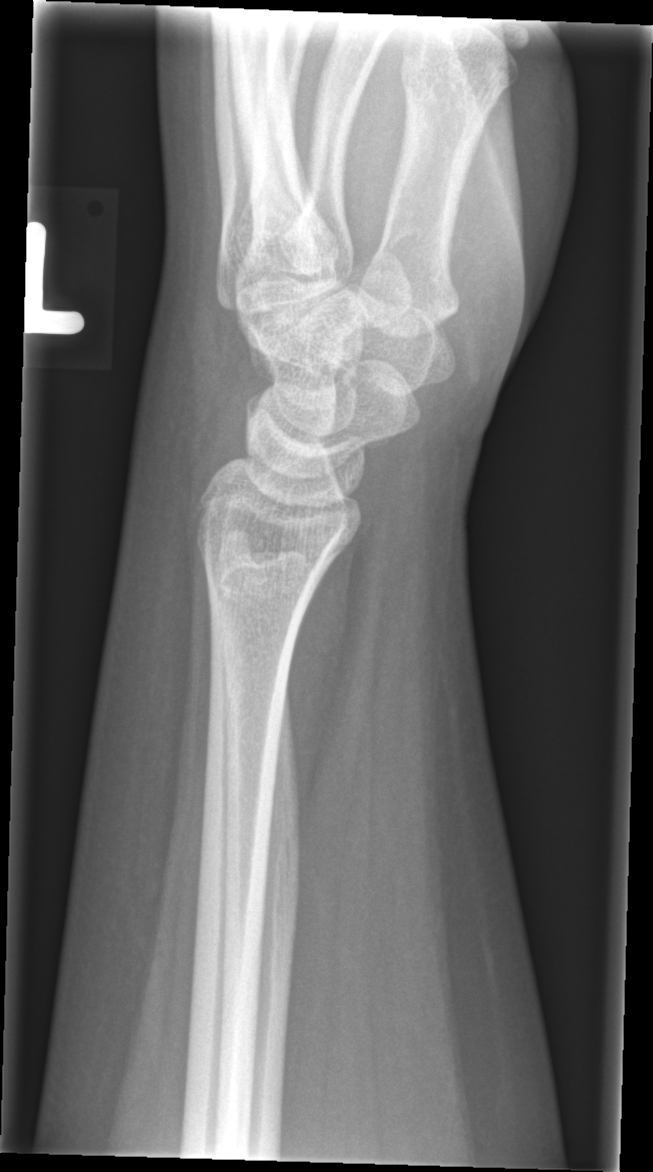 Left wrist XR · lateral view · 15.4-year-old female · index exam · 653 x 1172 px:
* No fracture bounding box.